Right wrist XR; lateral view —

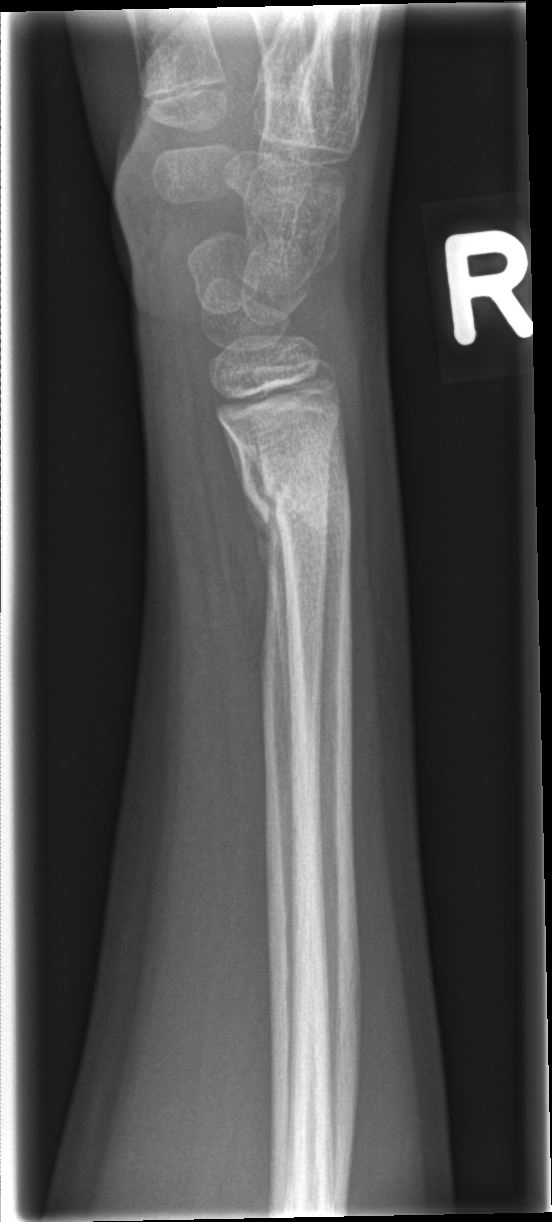

Q: Is there a fracture?
A: Fx: <244,451>-<356,578>
Q: Bone density?
A: Osteopenic
Q: Is there periosteal reaction?
A: Periosteal reaction identified at <222,422>-<292,756>